Left wrist XR · PA · Siemens:
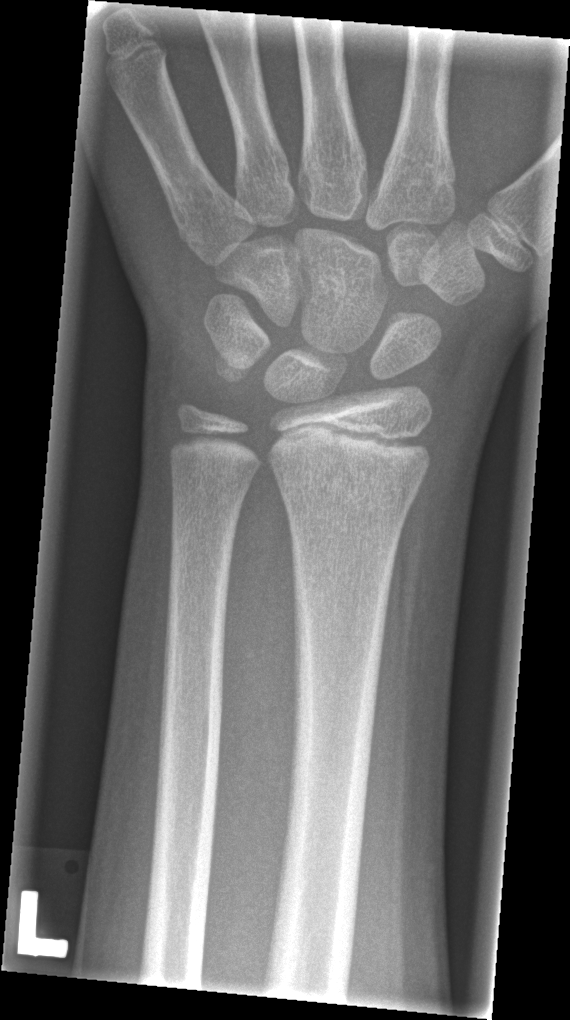

fracture = 1 @ (left=271, top=455, right=423, bottom=524)
AO/OTA = 23r-M/2.1